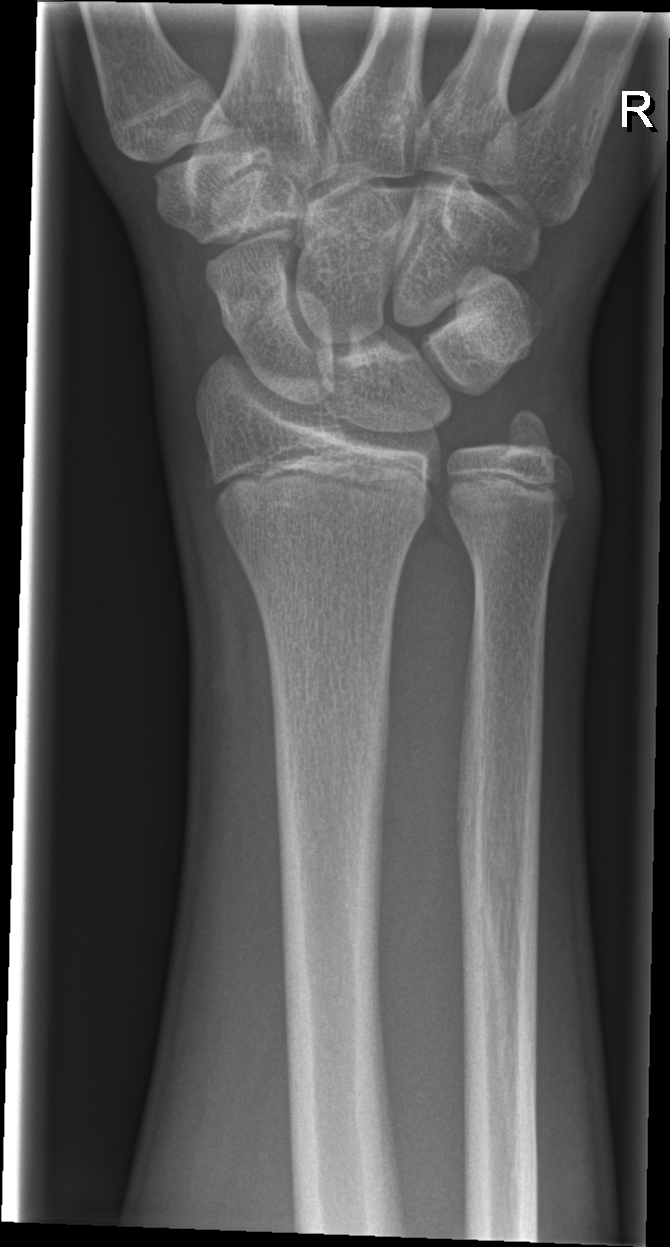

Right wrist XR, AP projection, presentation radiograph.
Q: Locate any fractures.
A: Fx: <232,271>-<309,362>
Q: What is the AO/OTA classification?
A: AO/OTA classification: 72B(b)